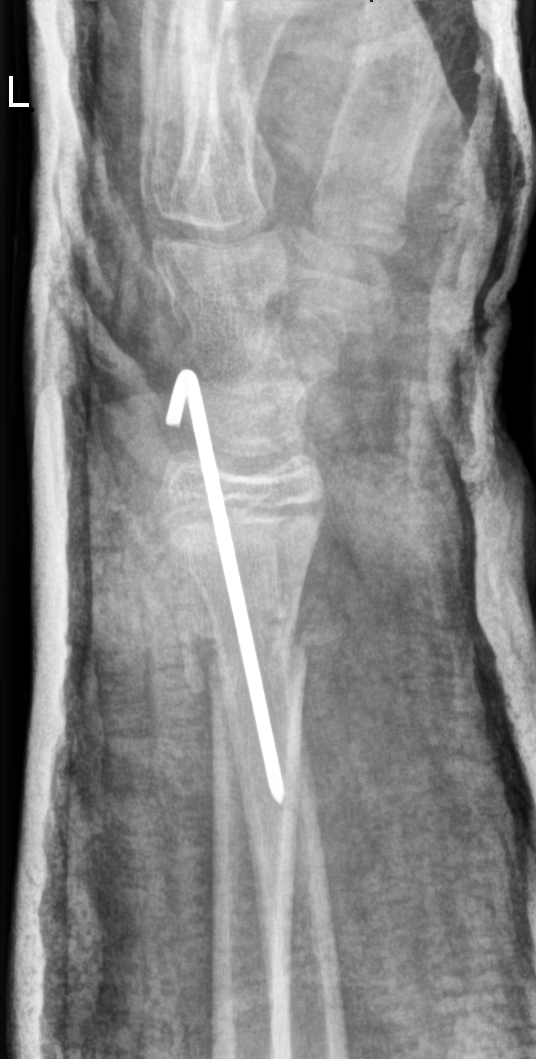

Left plain radiograph of the wrist · lateral projection · 13y M · subsequent exam · detector: Siemens
AO code: 23-M/3.1
Fx: <205,619>-<311,689>
Metal: <164,369>-<286,787>